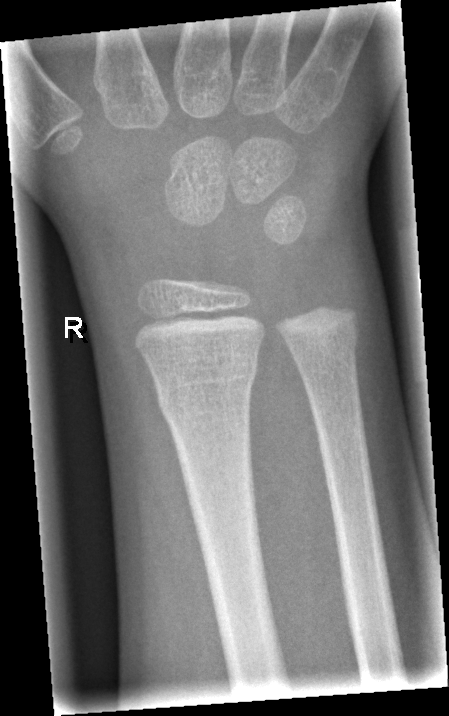
Rt wrist X-ray; frontal view; acquired on Siemens; 64.7 mm image width; 449 x 716 px —
{
  "fracture": "2 @ bbox(152, 354, 258, 427), bbox(285, 319, 360, 369)"
}